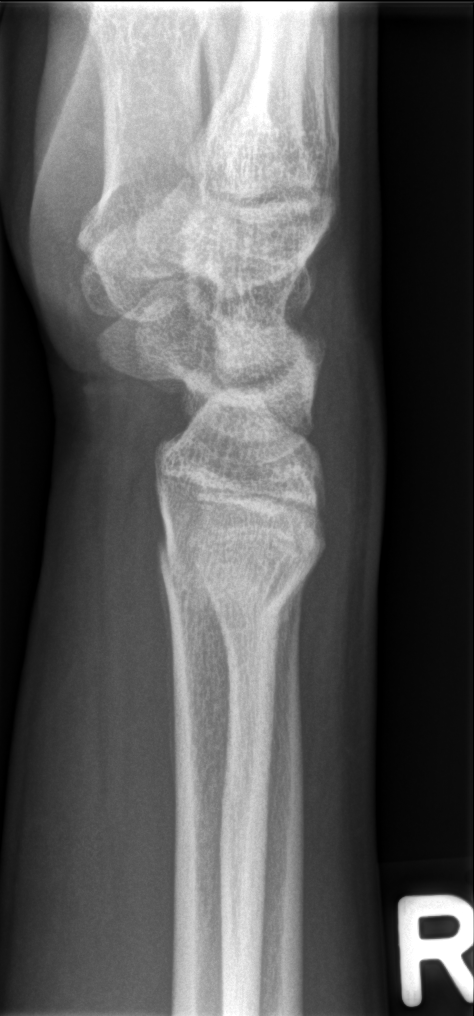

Right wrist radiograph, lateral view, 15.4y M
Pixel coordinates, top-left origin, xyxy.
Bone fracture: 151 506 328 625.